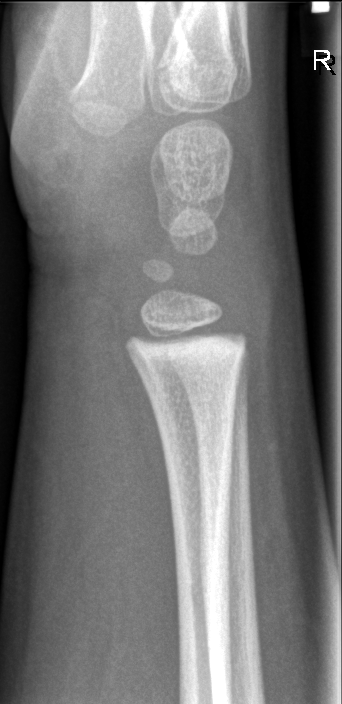

Lateral projection; right wrist plain film; 5.4-year-old male; detector: Siemens.
{
  "fracture": "none labeled"
}